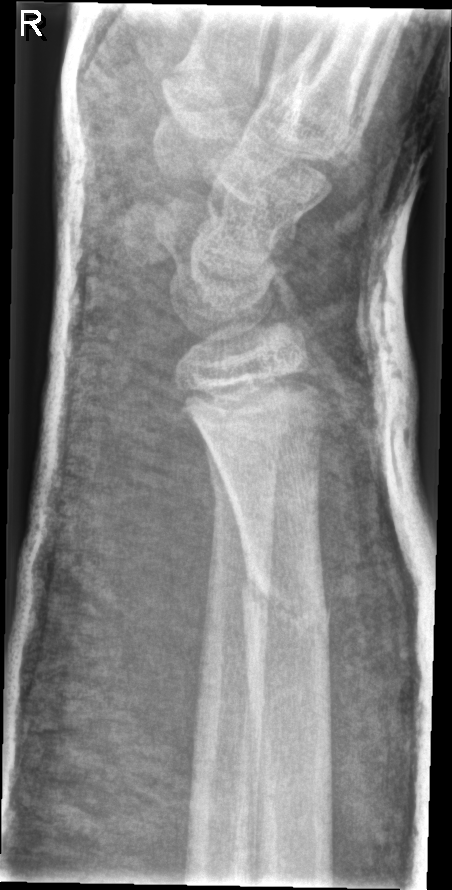

Right wrist plain film; lat view; female, 9.5 yo; follow-up; imaged through cast; acquired on Siemens; 65.1 mm image width —
# boxes as x1,y1,x2,y2 (top-left / bottom-right, pixel units)
fracture: <234,568>-<335,660>
ao: 23r-M/3.1; 23u-M/2.1